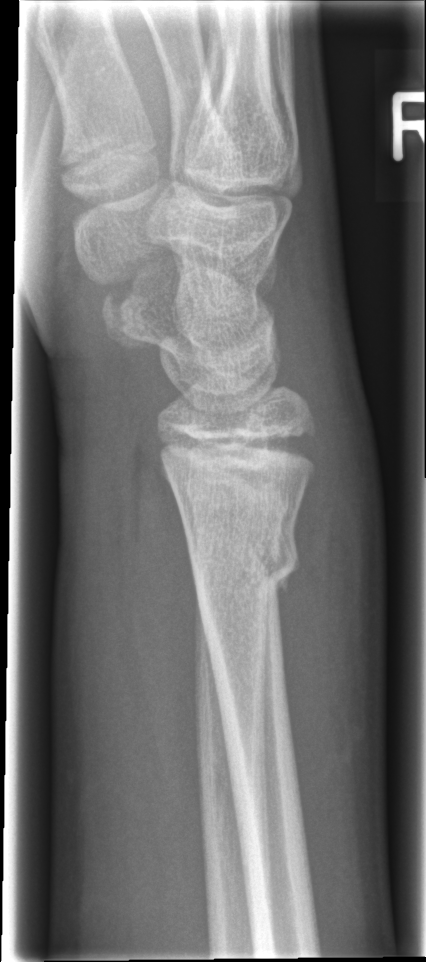

R wrist radiograph | lat —
FINDINGS — (coordinates are [x1, y1, x2, y2] in image pixels) Positive pronator fat-pad sign — [x1=106, y1=410, x2=213, y2=840]. Soft tissue abnormality identified at [x1=282, y1=314, x2=381, y2=757]. Fracture — [x1=189, y1=524, x2=302, y2=594]. AO code 23-M/2.1.